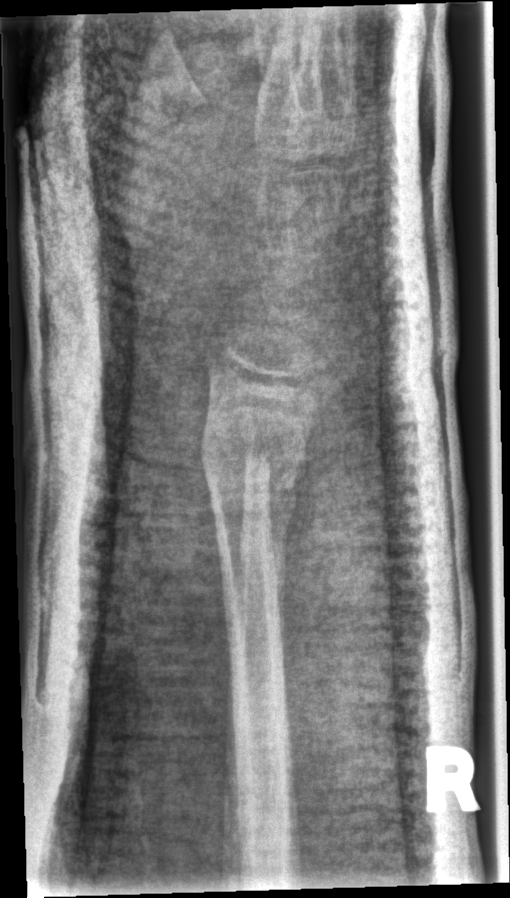
Lat projection | right wrist plain film | 7.1-year-old girl | cast in situ | image 73.4 mm wide | 510x898
FINDINGS — Fx: 199 402 319 534.